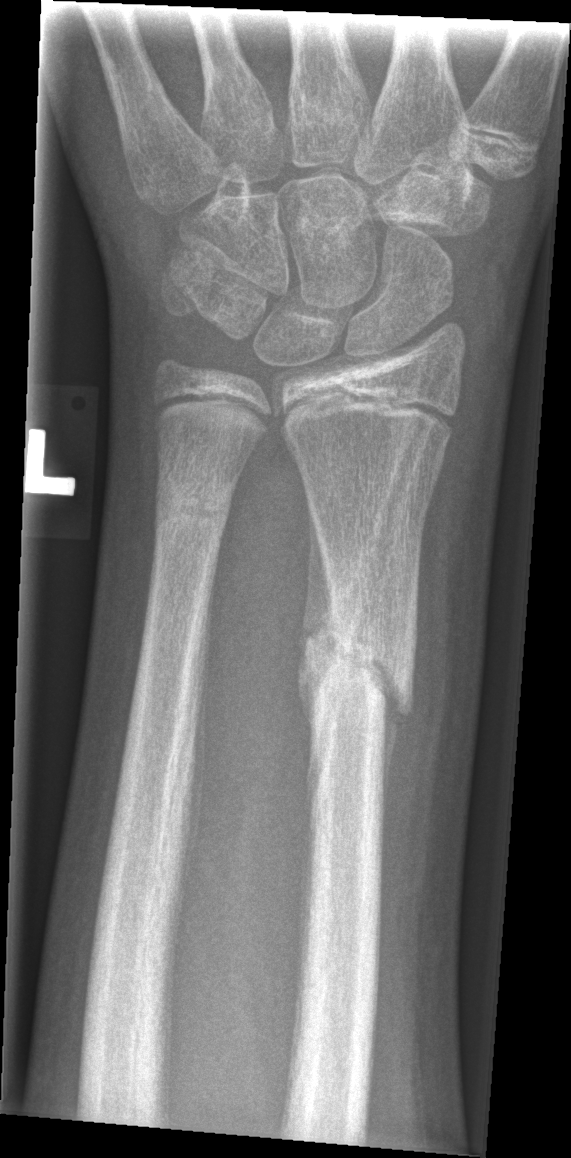

Frontal view | Lt wrist X-ray | follow-up study | image width 82.2 mm:
Fracture: [x1=299, y1=613, x2=419, y2=736], [x1=149, y1=474, x2=236, y2=540]. Bone variant — [x1=348, y1=348, x2=462, y2=642]. Periosteal new bone identified at [x1=293, y1=493, x2=342, y2=849] [x1=174, y1=565, x2=216, y2=955] [x1=381, y1=650, x2=415, y2=816]. Fracture classified AO/OTA 22r-D/5.1; 23u-M/2.1.